AP; Lt wrist X-ray; pediatric patient (girl, age 7.9); 96.8 mm image width.

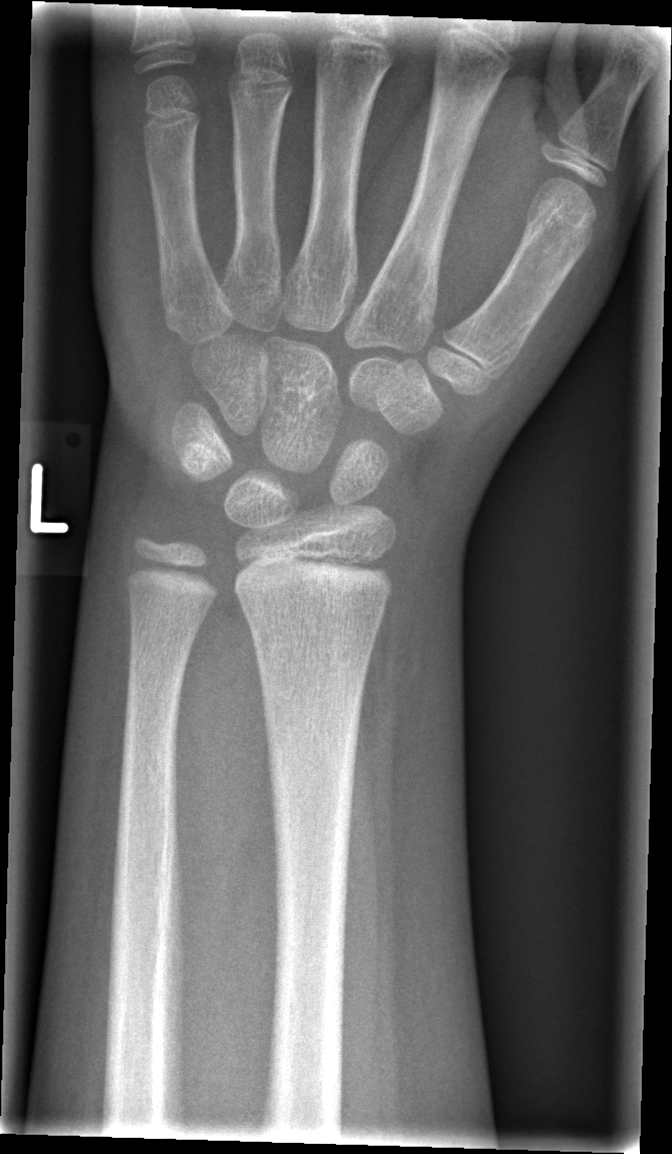 Findings: No Fx annotated.